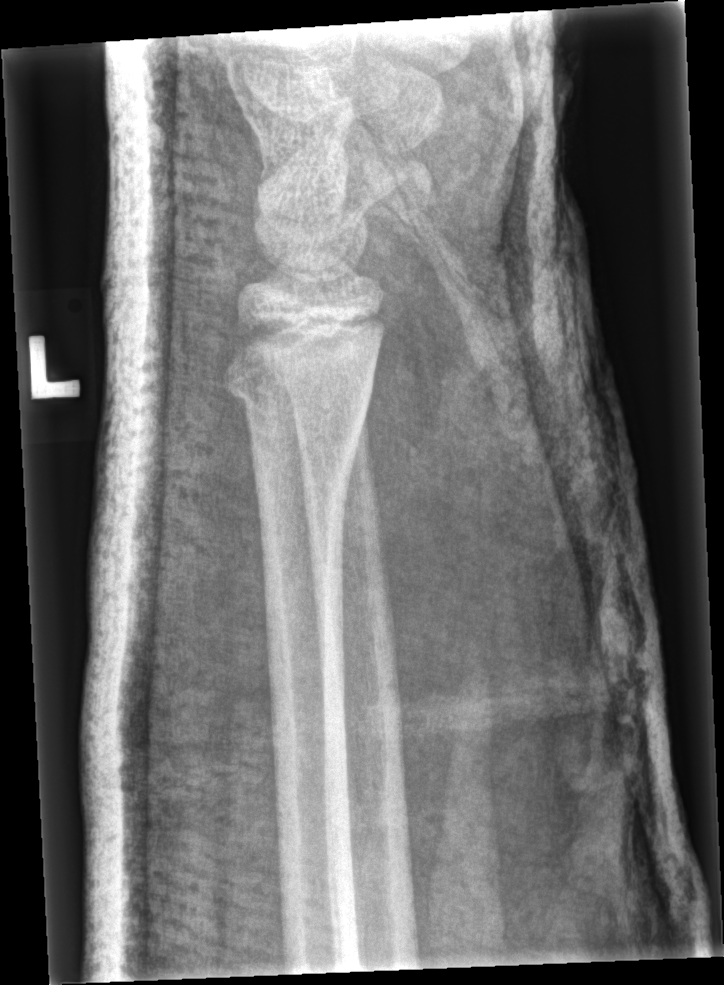
Lateral projection | left wrist X-ray | 12.3-year-old boy
• Bounding boxes in image-pixel xyxy.
• Fx: (216, 309, 381, 454).
• AO/OTA classification: 23r-M/2.1; 23u-E/7.